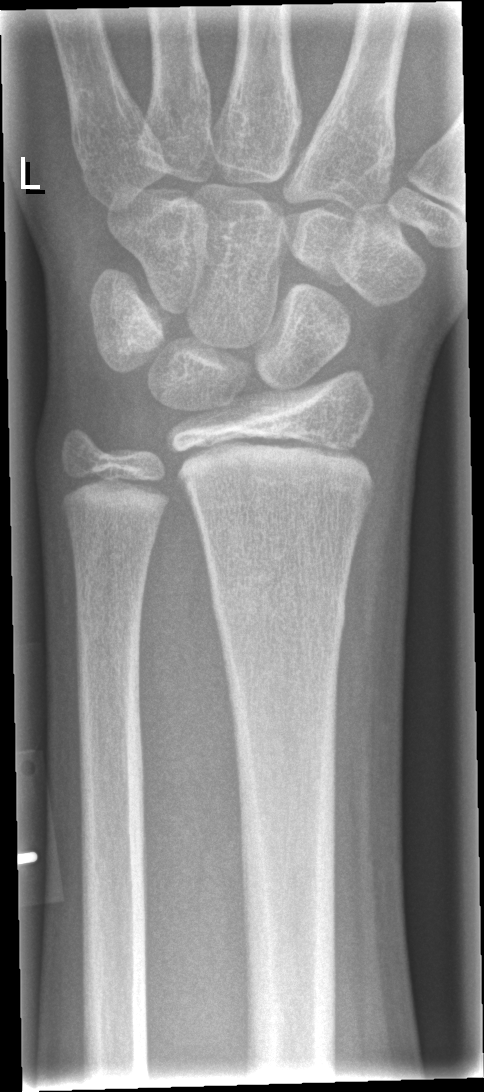

Lt wrist radiograph, PA/AP —
* Bounding boxes in image-pixel xyxy.
* One bone fracture at 205,564,352,642.